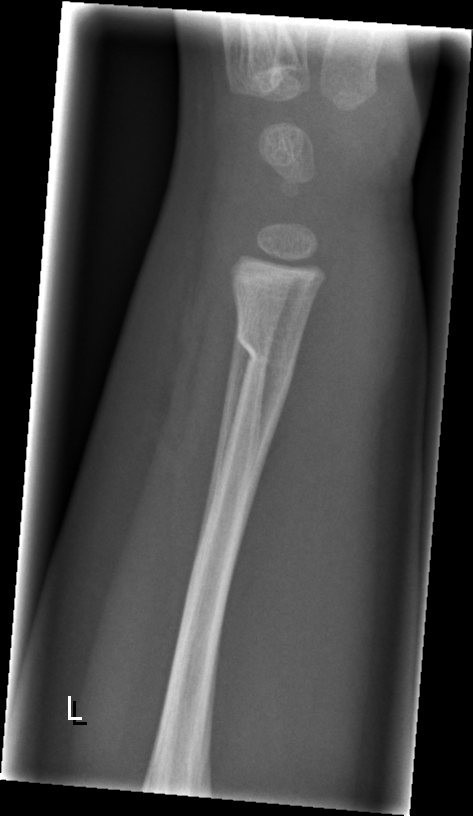 Lateral projection | L wrist plain film | image width 68.1 mm:
(bounding boxes in image-pixel xyxy)
Fx: 1 @ (left=234, top=324, right=299, bottom=379)